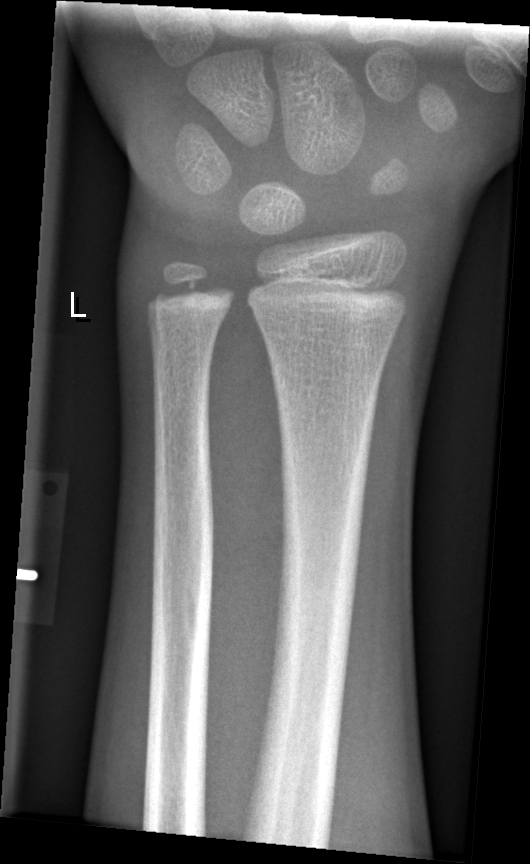

Left wrist XR · PA view · boy, 8.8 yo · initial study · 530 by 864 pixels.
{
  "fracture": "none labeled"
}